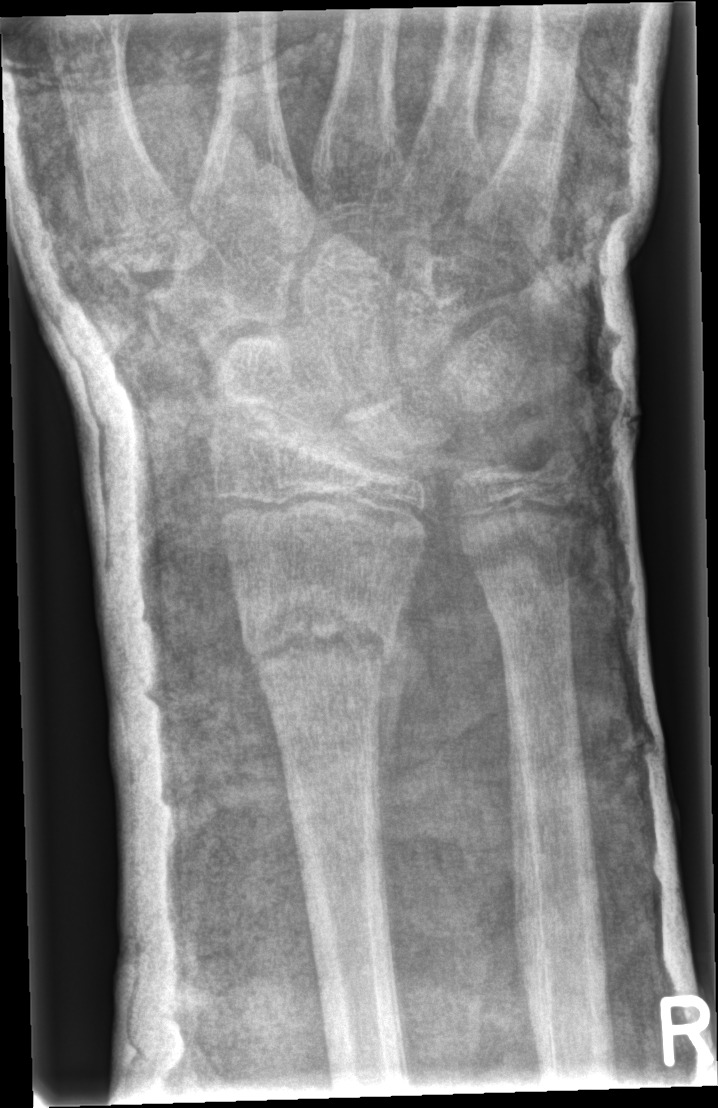 R wrist X-ray; frontal; 12-year-old boy; cast in situ; 718 by 1108 pixels:
Fx: <235,590>-<403,719>; <479,577>-<576,645>